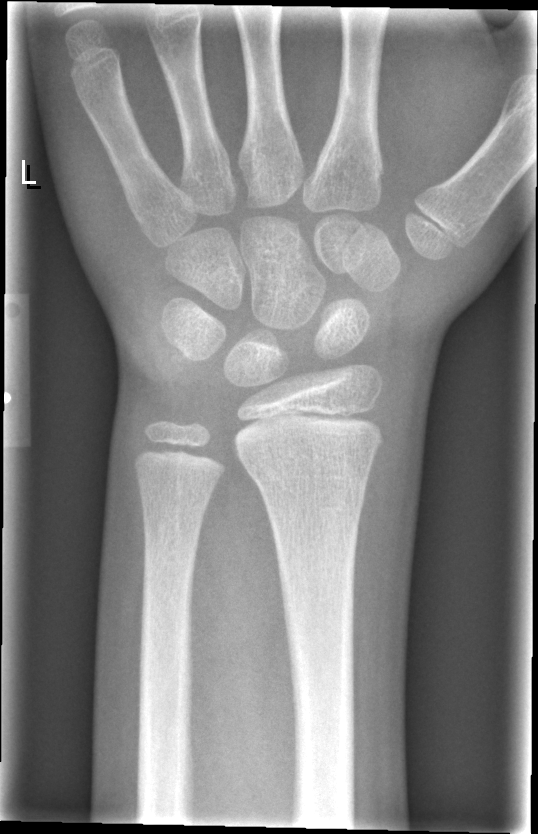
Left wrist radiograph, frontal, presentation radiograph
One fracture at (241, 443, 379, 489).